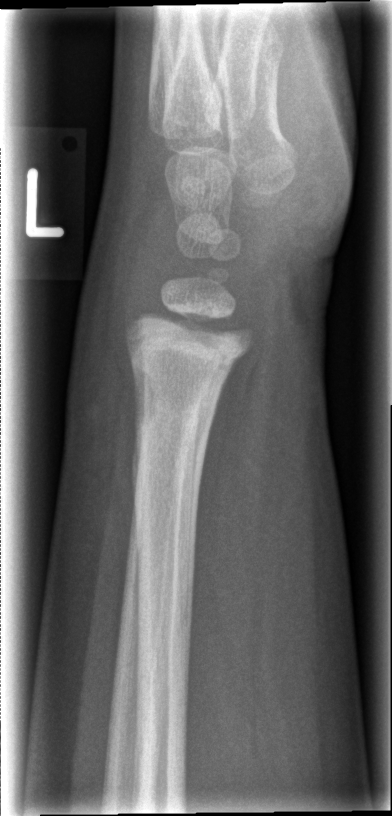
Lateral projection, L plain radiograph of the wrist, follow-up study, acquired on Siemens
No fracture bounding box. Focal bone lesion — [127, 355, 180, 442].